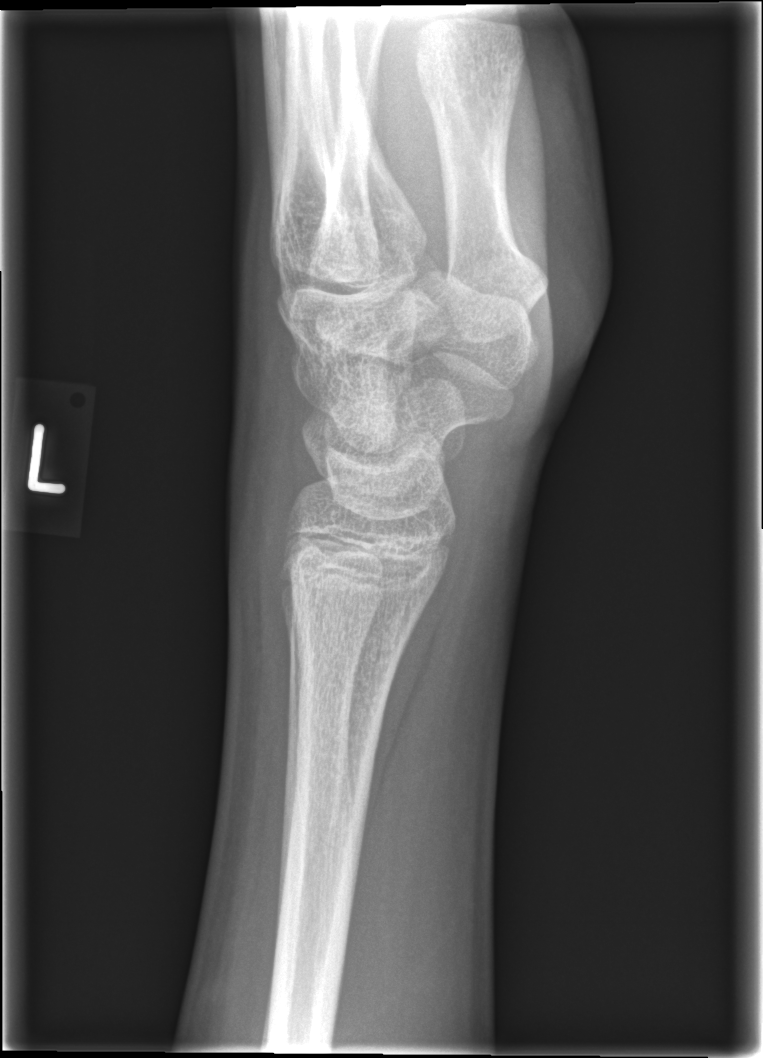

Lt wrist X-ray · lat projection.
{
  "fracture": "none labeled"
}